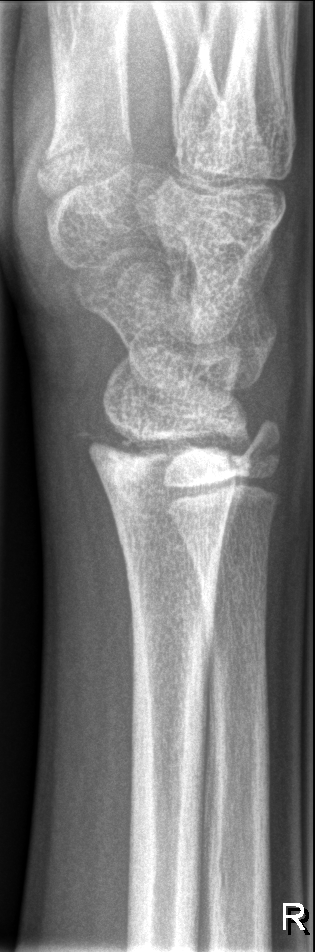

Right wrist XR, lat projection, 315 x 952 px.
Coordinates are [x1, y1, x2, y2] in image pixels.
Fx — 81,408,246,464; 225,438,283,471.
AO/OTA classification: 23r-E/2.1;  23u-E/7.